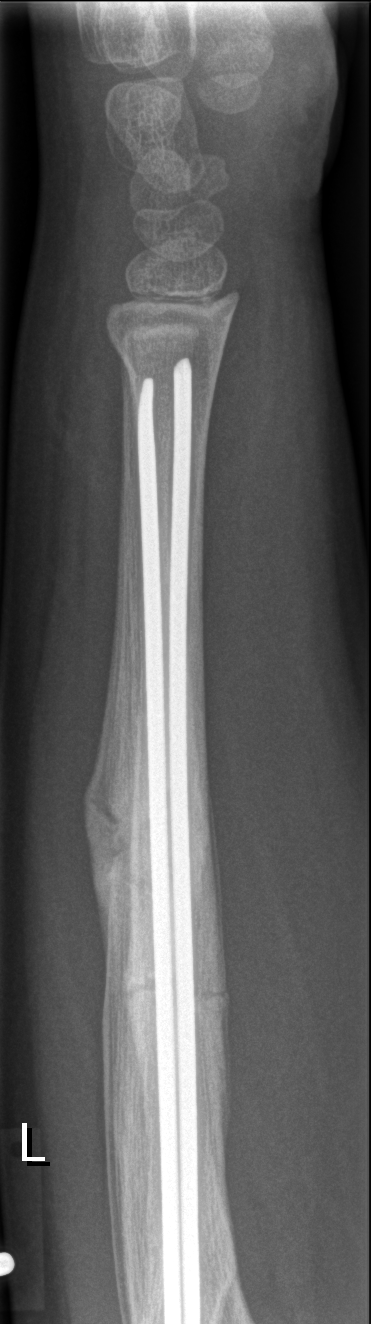

Lateral view | L pediatric wrist radiograph | 7.8-year-old boy | image size 371x1324:
* Metal: <132,355>-<201,1324>.
* Fx: <79,757>-<217,919>; <118,961>-<234,1022>.
* Two periosteal new bone at <80,614>-<121,967> <101,895>-<126,1321>.